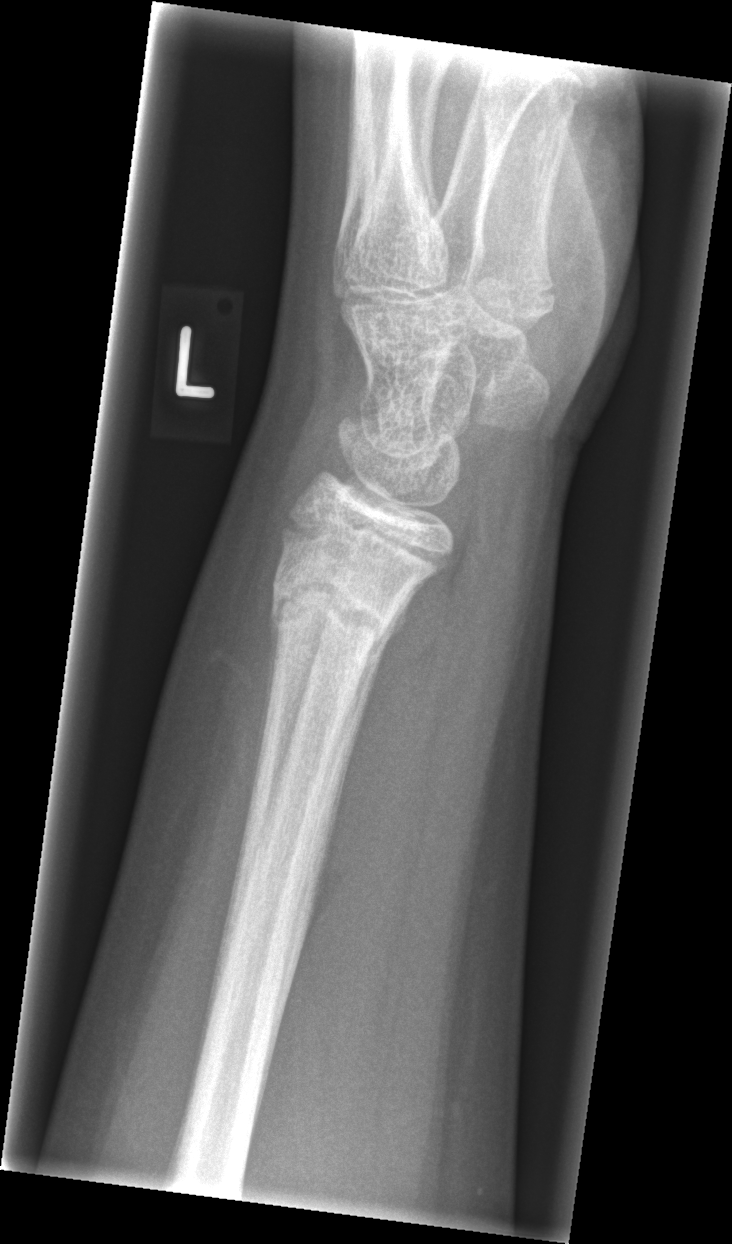

Left wrist pediatric wrist radiograph; lateral; 11.4-year-old female.
(bounding boxes in image-pixel xyxy)
fracture = 267,558,400,658
osteopenia = present